PA, L wrist radiograph, subsequent exam, 552 by 858 pixels: 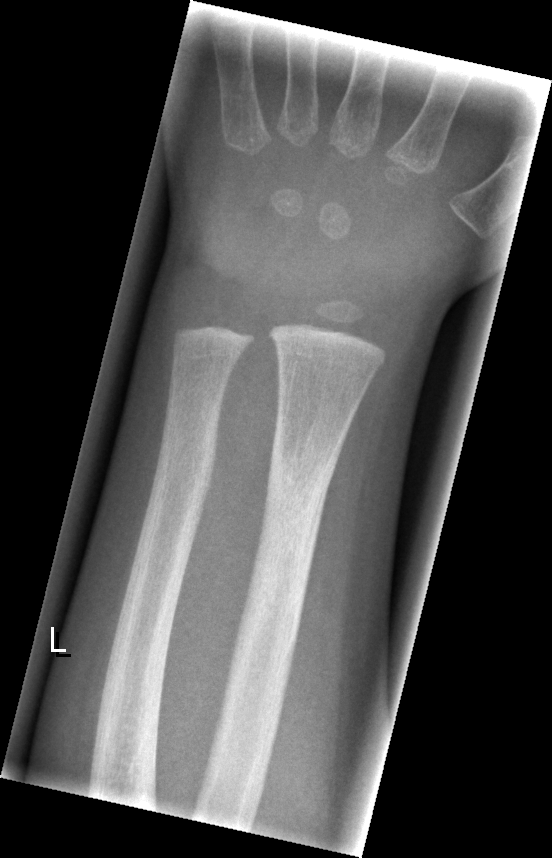

(bounding boxes in image-pixel xyxy)
bone fracture = 2 @ [260, 432, 340, 562] [160, 375, 226, 480]